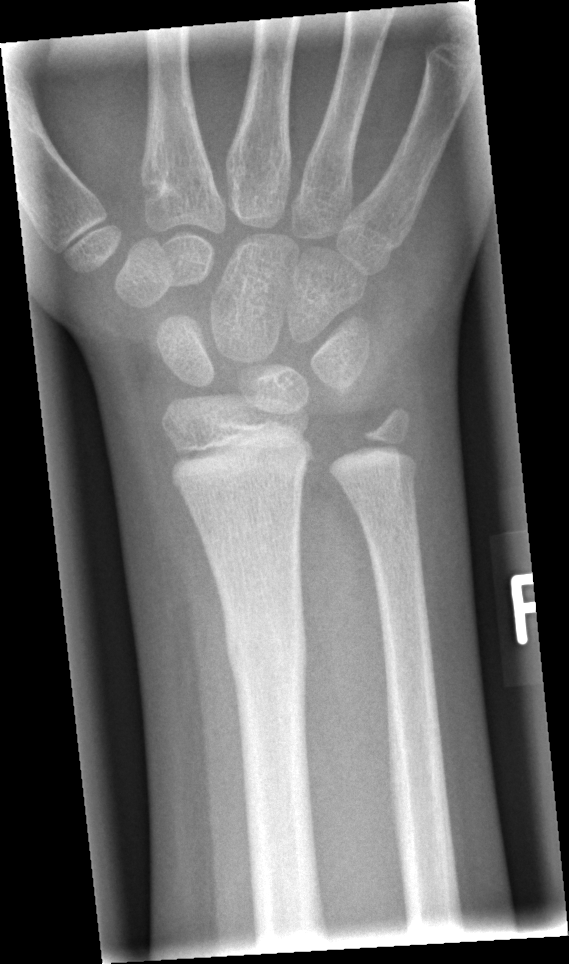
Right wrist plain film, frontal, initial study, 81.9 mm image width —
{"fracture": "1 @ (220, 604, 313, 699)"}